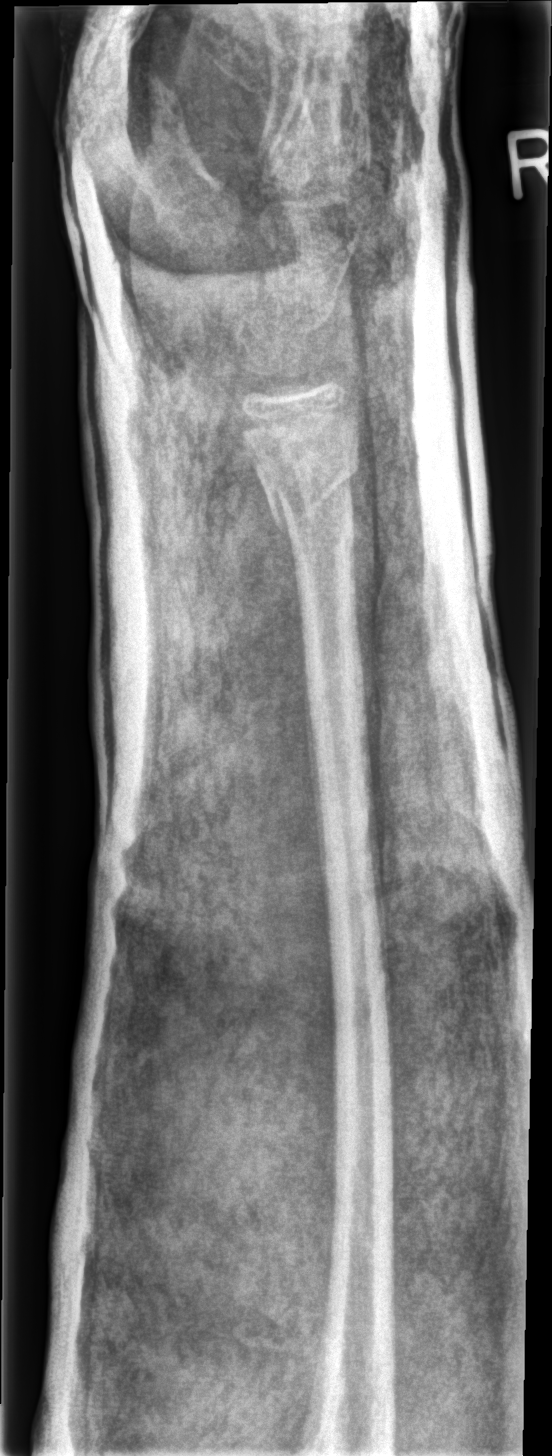

Rt plain radiograph of the wrist | lat | subsequent exam | imaged through cast | 79.5 mm image width | 552 by 1456 pixels —
fracture: 1 @ (left=252, top=441, right=364, bottom=541)
ao: 23r-M/3.1; 23u-M/2.1